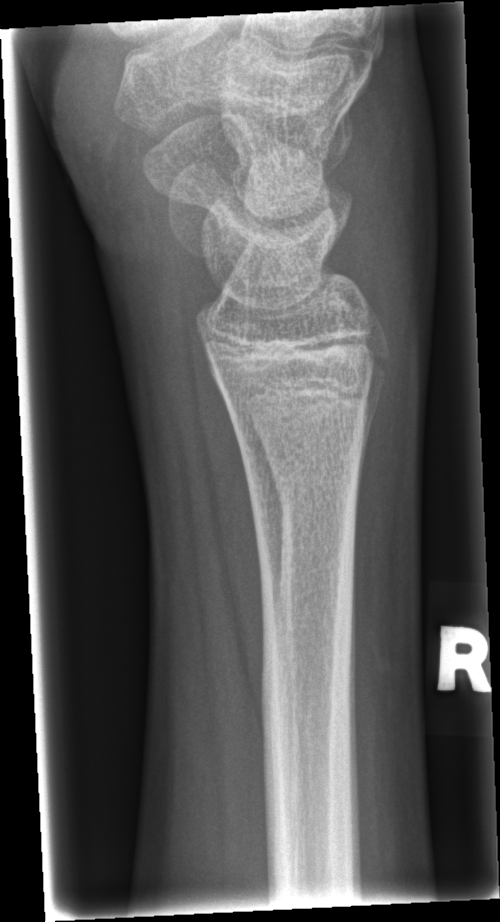 Right wrist plain film, lat view, detector: Siemens —
bone fracture = none labeled